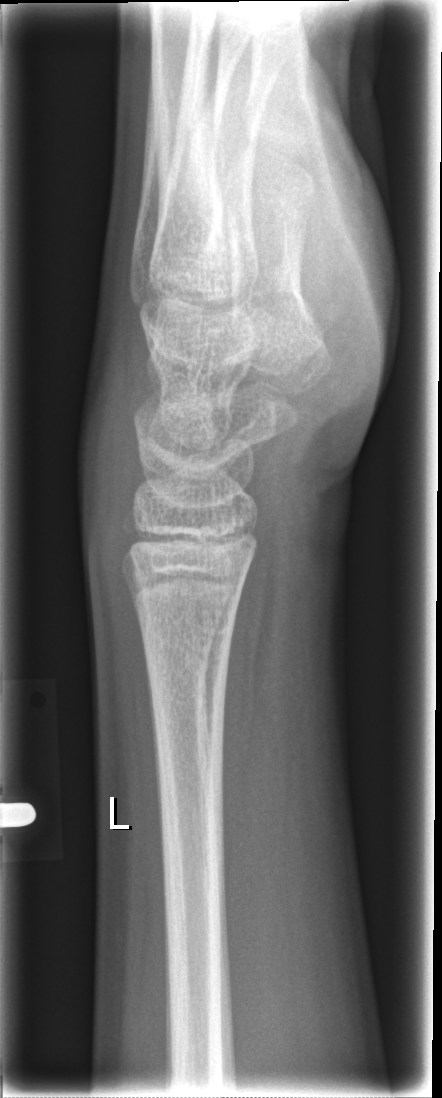

Lateral view, Lt wrist X-ray, Siemens
fracture: none labeled